Lat, right wrist X-ray, 411 by 648 pixels. 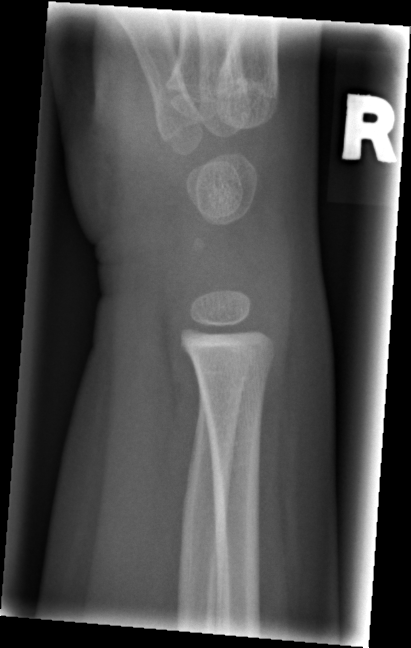
No fracture bounding box.